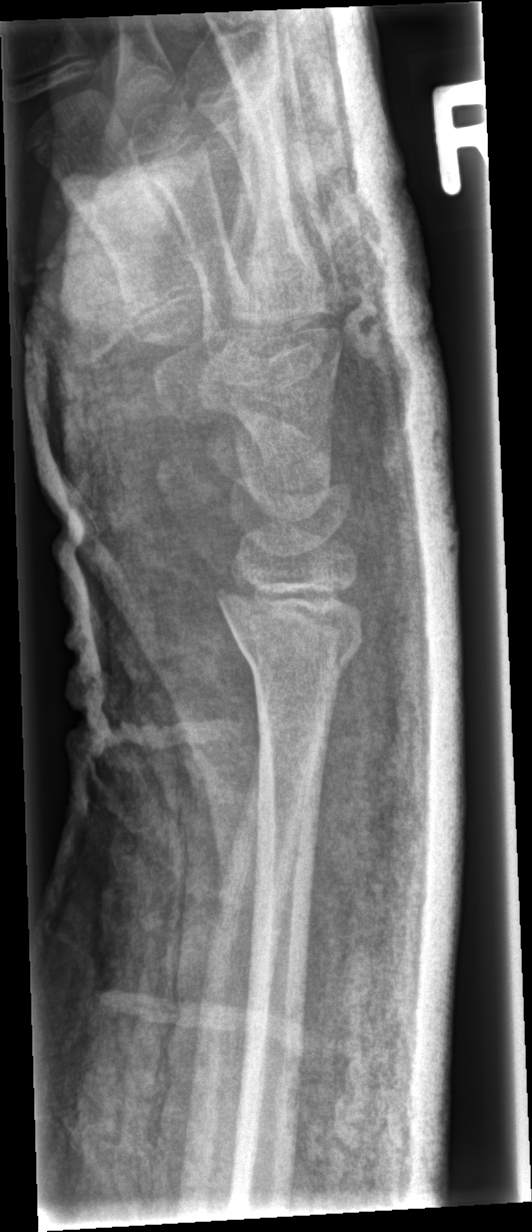

Lat projection · Rt wrist X-ray · pediatric patient (male, age 12.3) · follow-up study · cast present · 532 x 1232 px
- AO code 23r-E/2.1; 23u-M/2.1.
- Bone fracture — [x1=210, y1=575, x2=366, y2=678].